Posteroanterior projection; R wrist radiograph; pediatric patient (male, age 15.6).
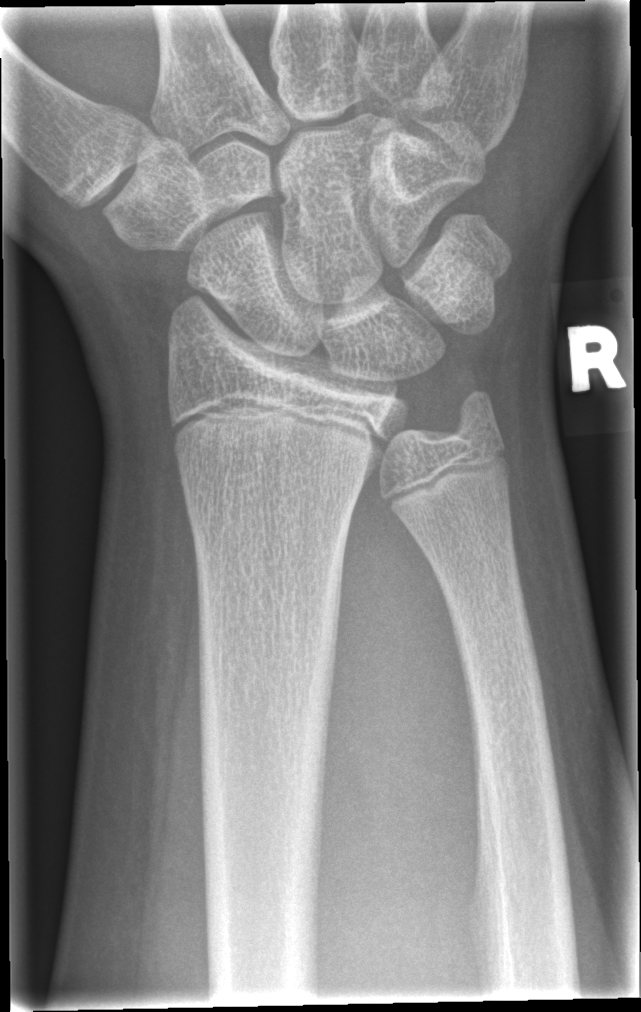
No fracture bounding box.